Lateral | Lt wrist XR | 6.6y M | cast in situ | Siemens | 524x1168:

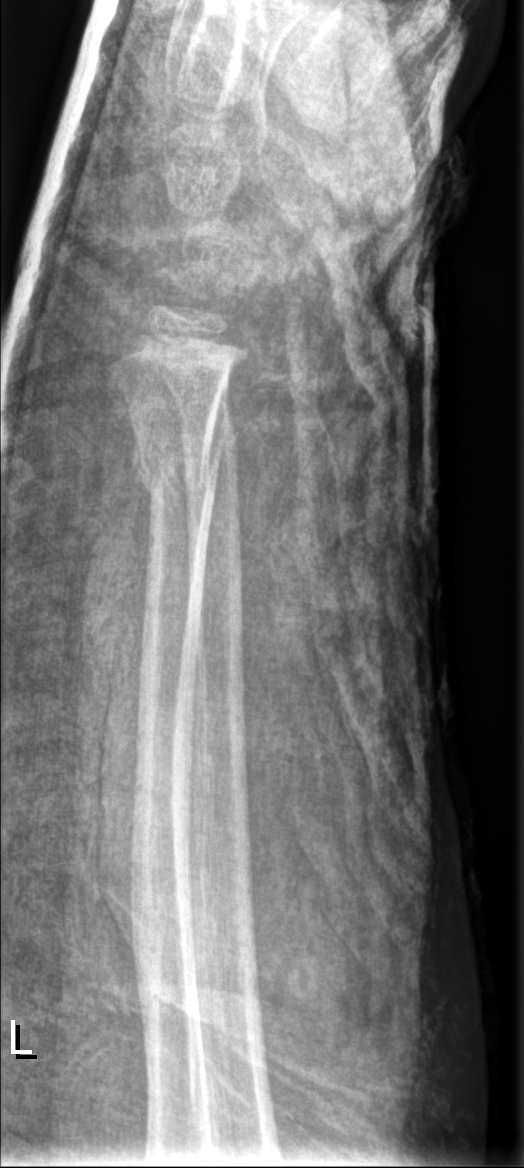 {"_coords": "coordinates are [x1, y1, x2, y2] in image pixels", "fracture": "(126, 431, 227, 508)"}